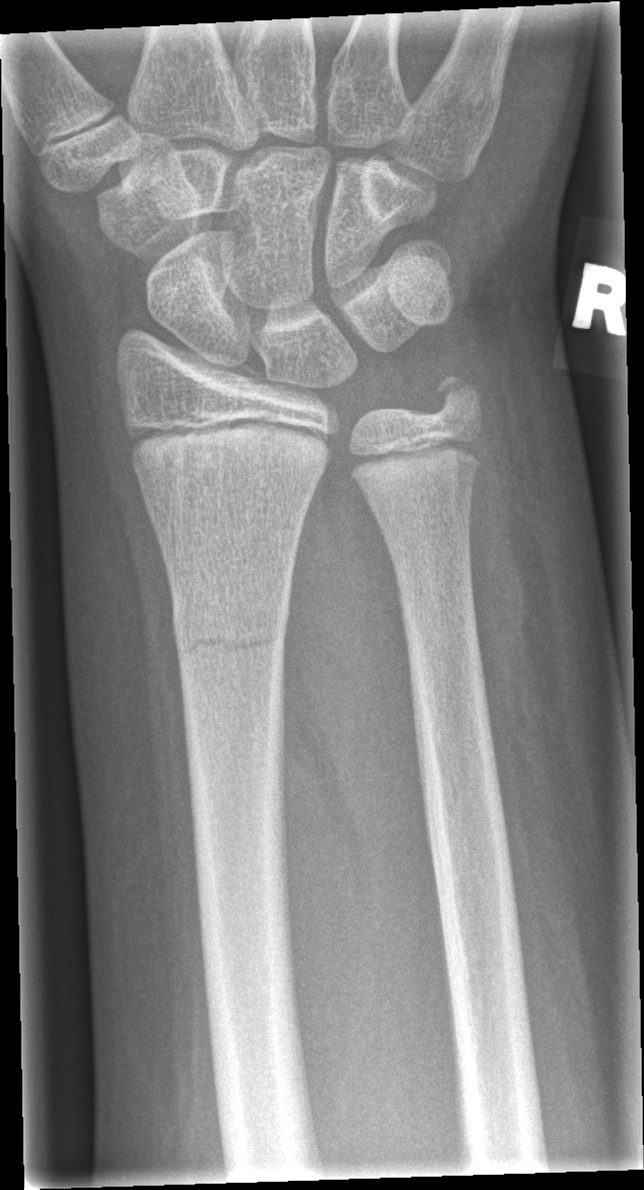

Posteroanterior view · right wrist radiograph · index exam —
FINDINGS — Fx identified at 169 594 292 668
  418 361 487 432.